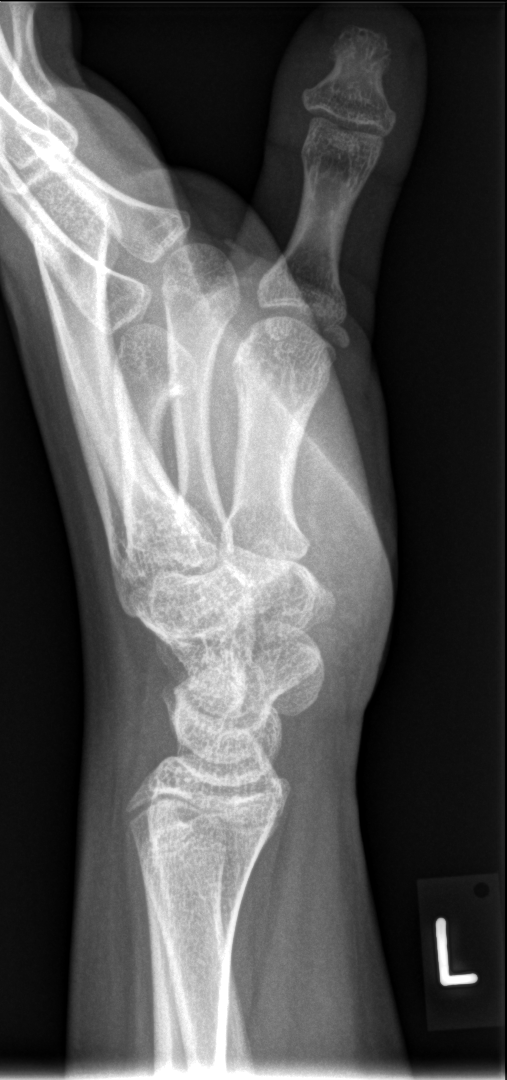

Left wrist plain film | lateral projection | acquired on Siemens —
Fracture: none labeled.